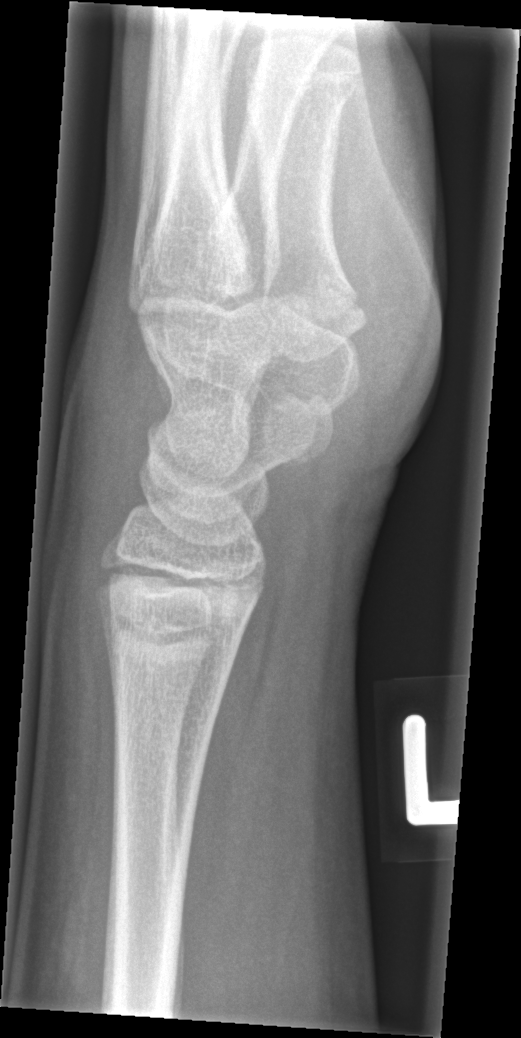
L wrist XR; lateral projection; 13.5y M; detector: Siemens
* No fracture annotation.
* Soft tissue abnormality — (left=56, top=278, right=169, bottom=598).